Lateral view, R wrist X-ray, 73.0 mm image width

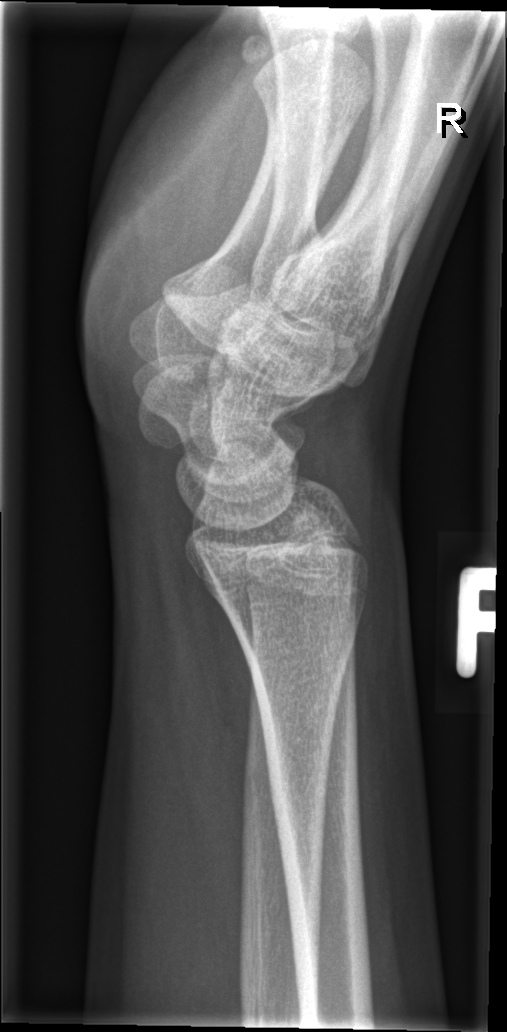
FINDINGS — No fracture annotation.